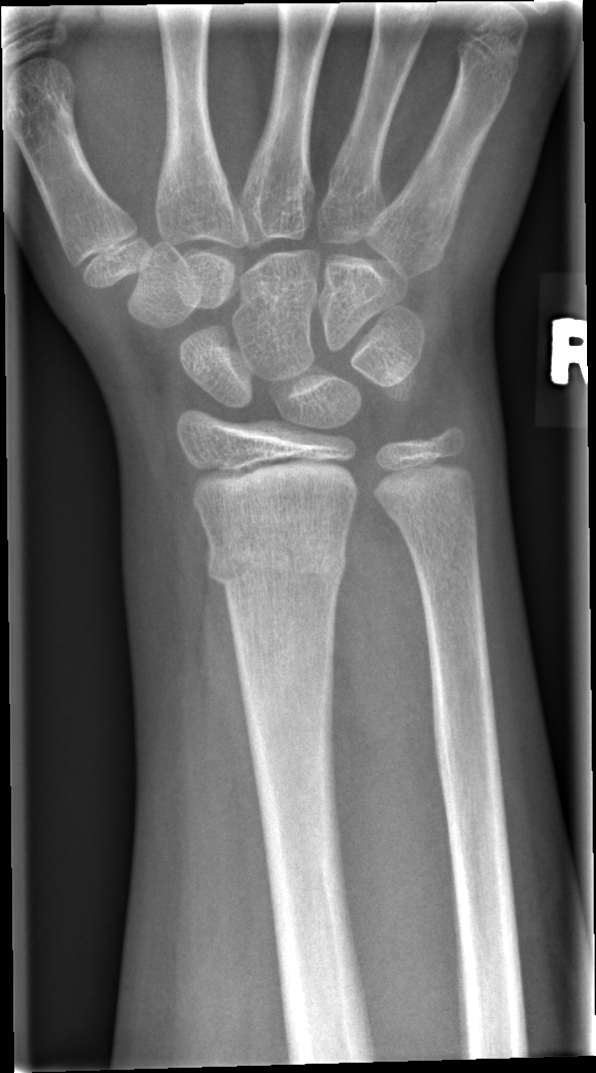 Frontal view, right wrist pediatric wrist radiograph, pediatric patient (female, age 8.2), index exam, image size 596x1073.
Fx = 1 @ 203,532,350,599